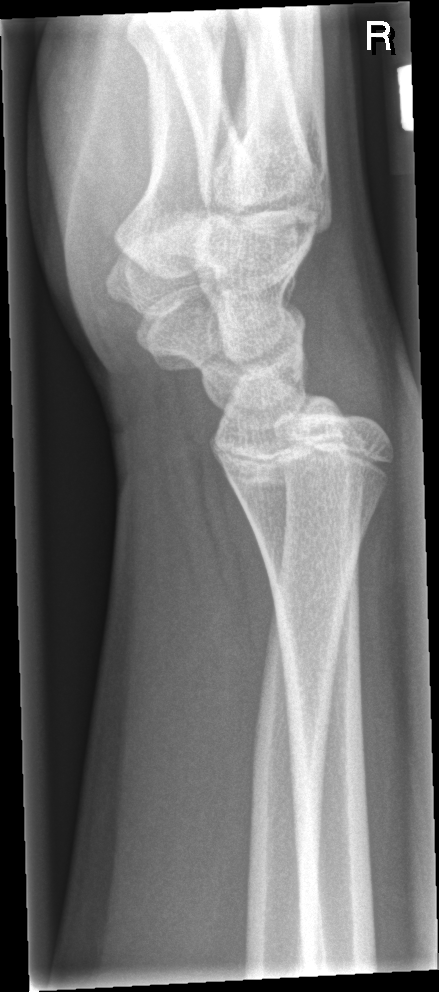

Rt wrist radiograph, lateral view —
Q: Is there a fracture?
A: Fx: none